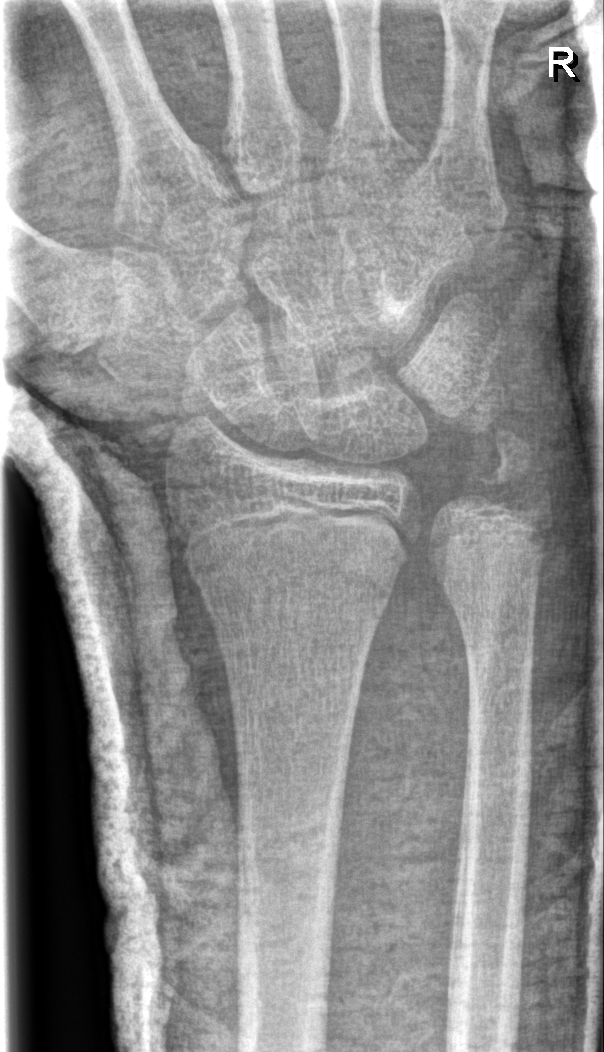 Posteroanterior projection, right wrist radiograph, 14.8y M, in cast, acquired on Siemens.
(coordinates are [x1, y1, x2, y2] in image pixels)
AO code = 23r-M/3.1; 23u-E/7
Fx = 186 543 396 610; 469 426 558 529